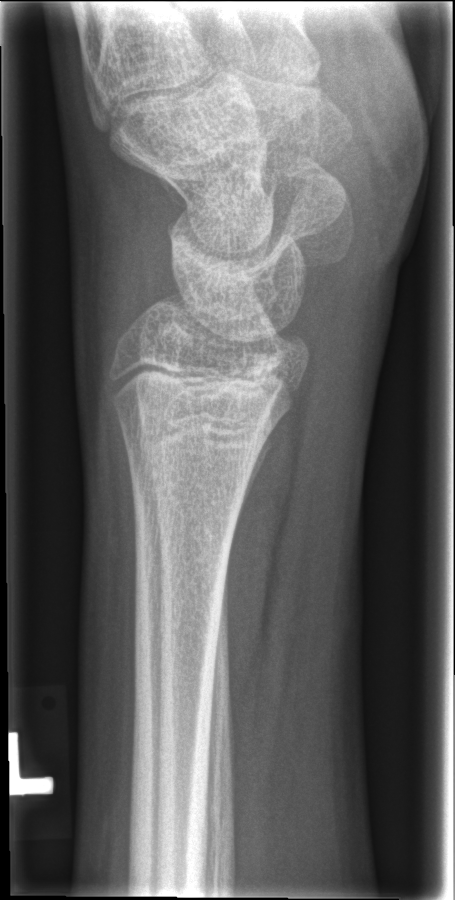 Lt pediatric wrist radiograph; lateral view; Siemens:
FINDINGS: No fracture bounding box.